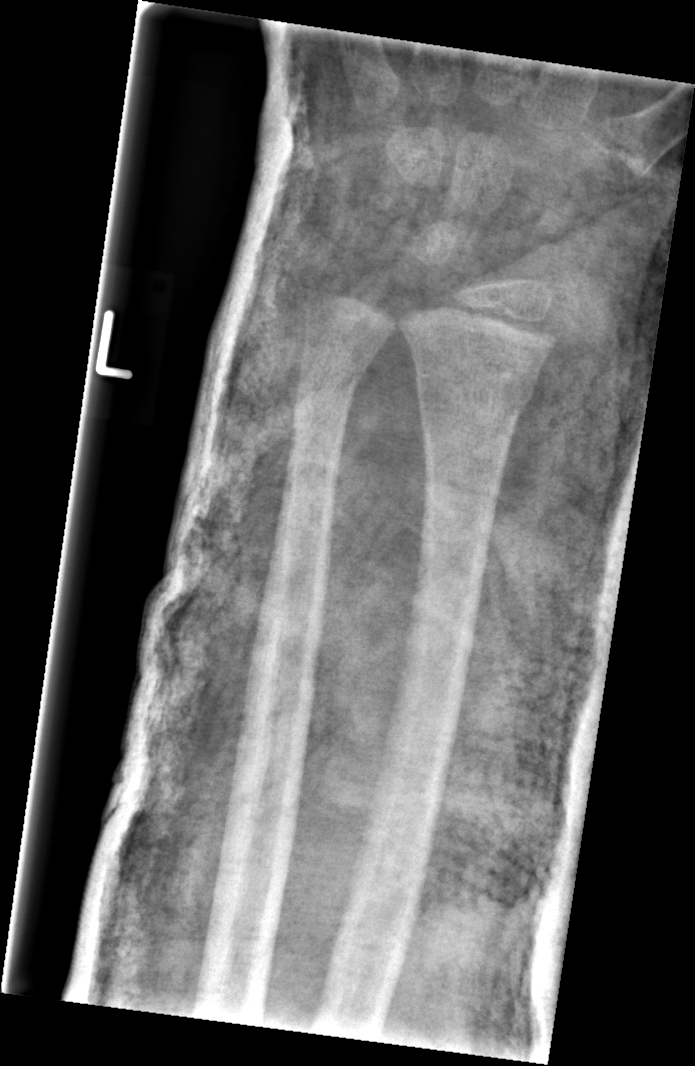
Left wrist X-ray | posteroanterior view | pediatric patient (boy, age 4.7) | acquired on Siemens.
Bone fracture — bbox(413, 359, 543, 425). AO code 23r-M/3.1; 23u-M/2.1.